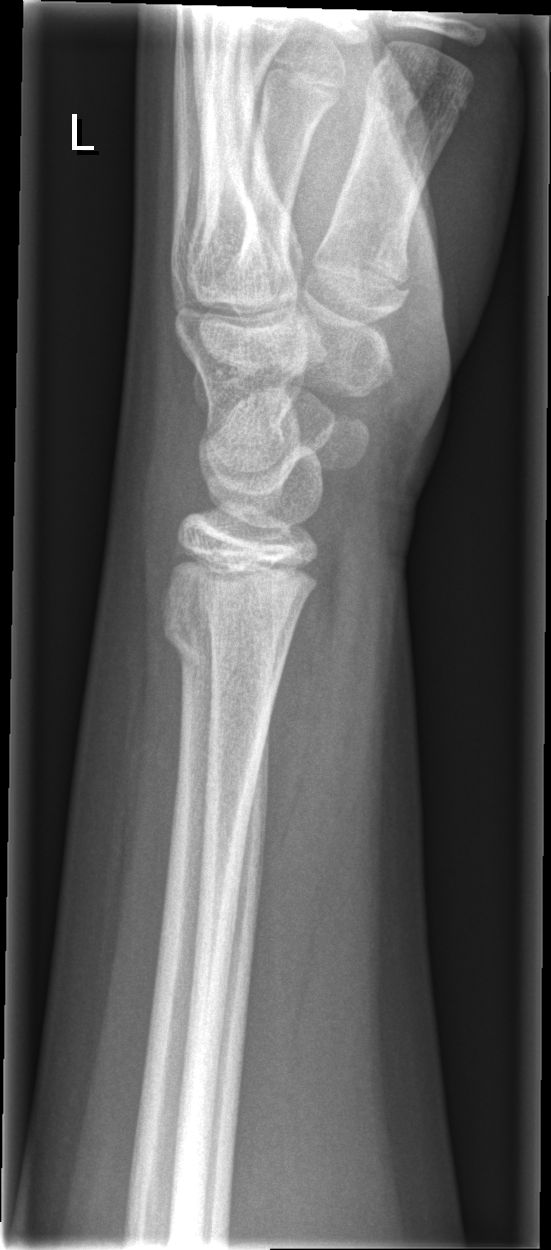

Lateral view · Lt wrist X-ray · initial study —
Bone fracture identified at 158 590 294 675. AO/OTA classification: 23r-M/2.1; 23u-E/7.